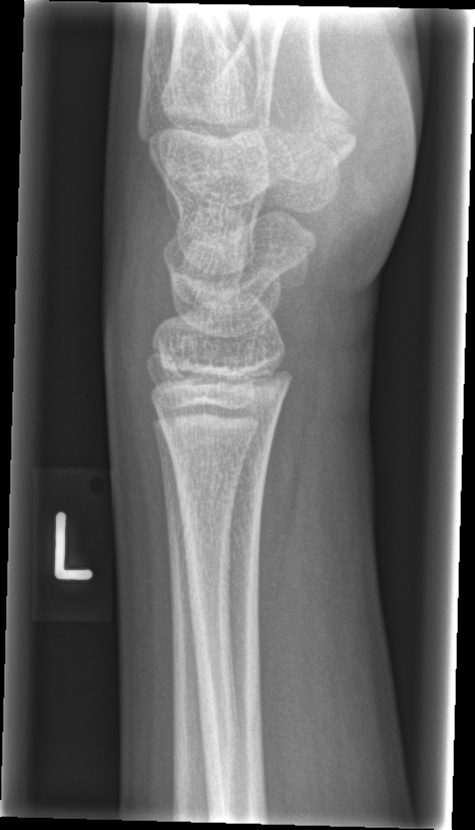

Lat projection, left wrist X-ray, age 10.3 y, male, presentation radiograph.
No fracture annotation.